Right wrist pediatric wrist radiograph, frontal, Siemens, image width 75.2 mm:
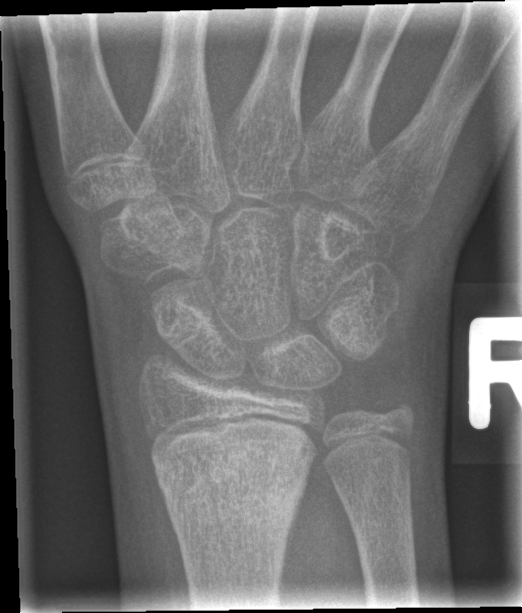

Fx = <151,424>-<313,534>; <368,388>-<418,433>
AO code = 23r-M/2.1; 23u-E/7